Posteroanterior projection | right wrist X-ray | 10.6-year-old female — 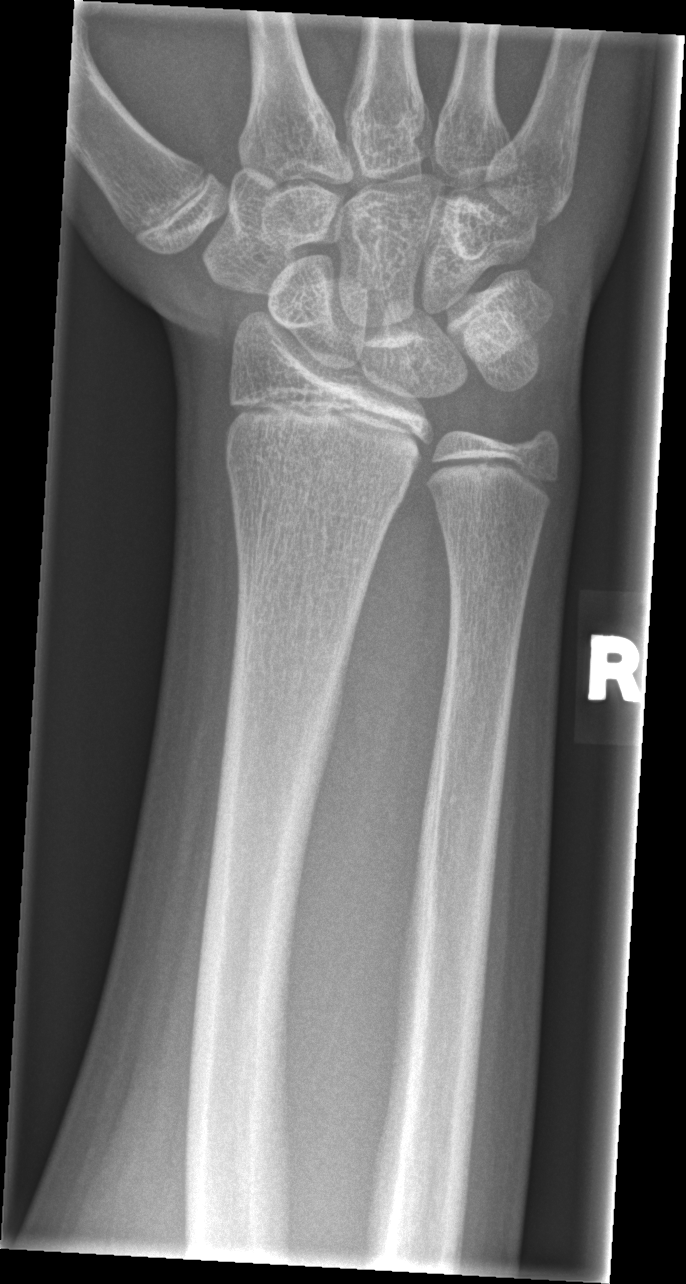

• AO/OTA classification: 23r-M/2.1.
• Fracture present, but no bounding box because it is not clearly seen in this view.